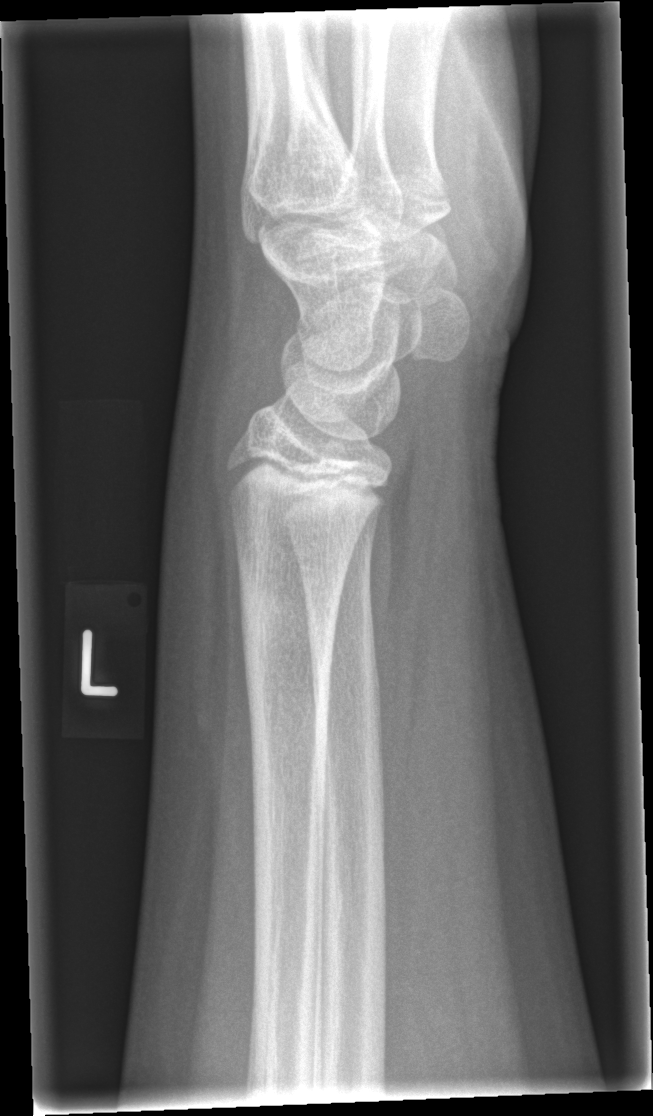
Left wrist XR | lateral | 11.5-year-old female | detector: Siemens:
Fx identified at <235,577>-<340,684>.